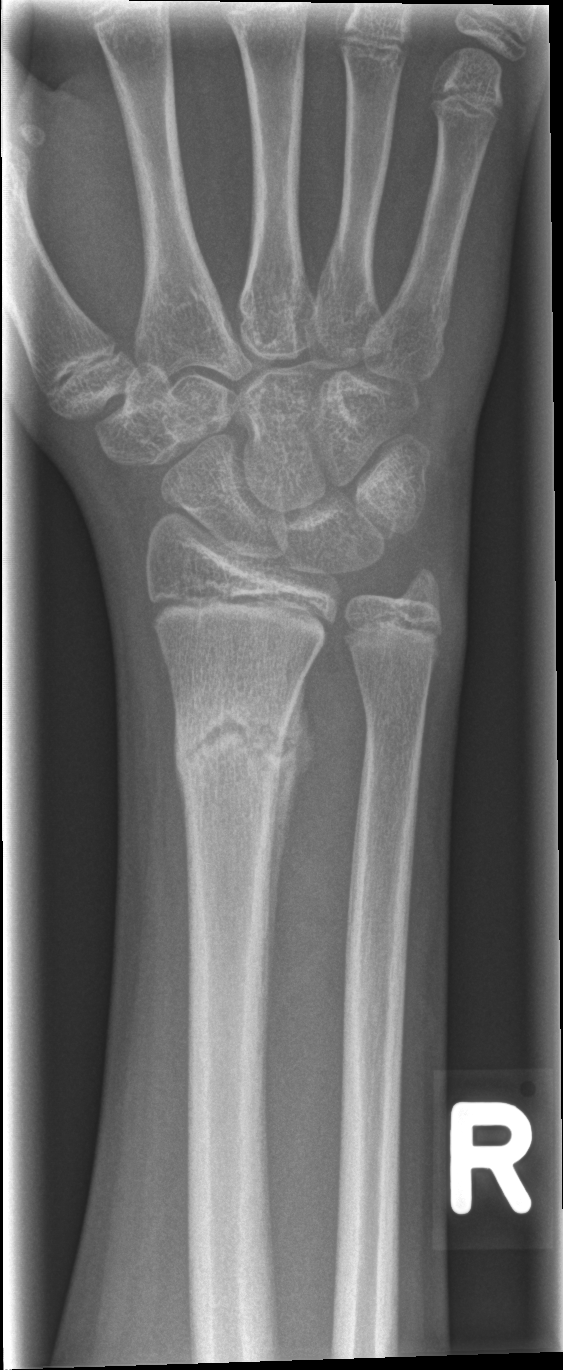 AP | R plain radiograph of the wrist | subsequent exam | 81.1 mm image width —
Bounding boxes in image-pixel xyxy. Periosteal new bone — (263, 656, 313, 1002). Osteopenia. Two bone fractures at (166, 696, 298, 792), (393, 562, 449, 615). AO code 23r-M/3.1; 23u-E/7.